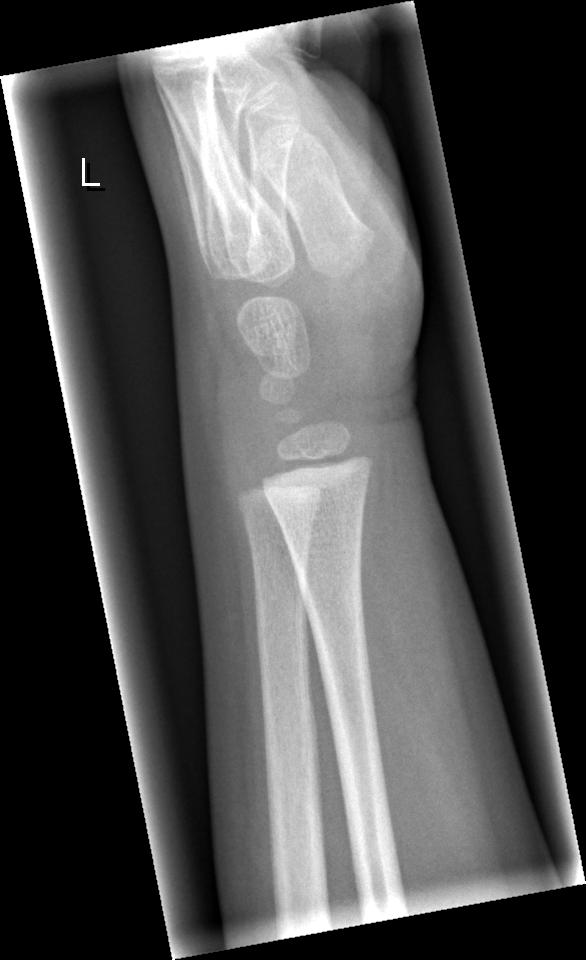 Left wrist radiograph · lat view · boy, 5.4 yo · 586 x 960 px.
Bone fracture: none labeled